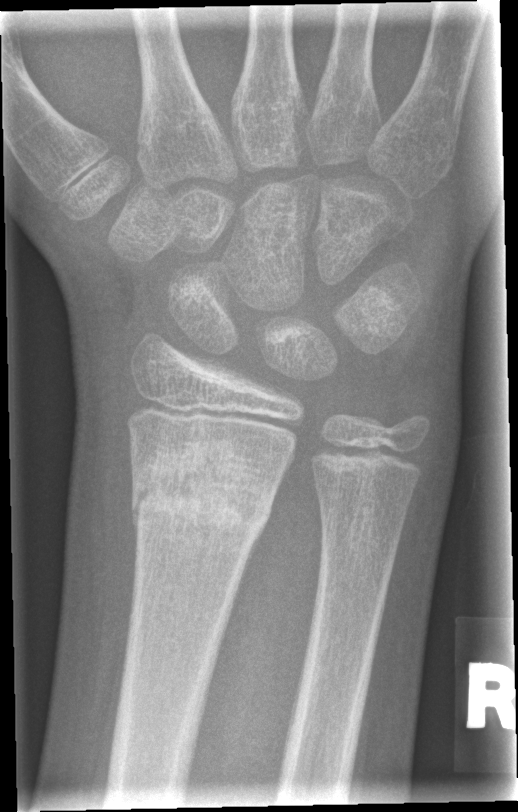 R wrist XR | PA | 10-year-old male —
Coordinates are [x1, y1, x2, y2] in image pixels.
Decreased bone density (osteopenia).
Bone fracture: [x1=127, y1=438, x2=277, y2=544].